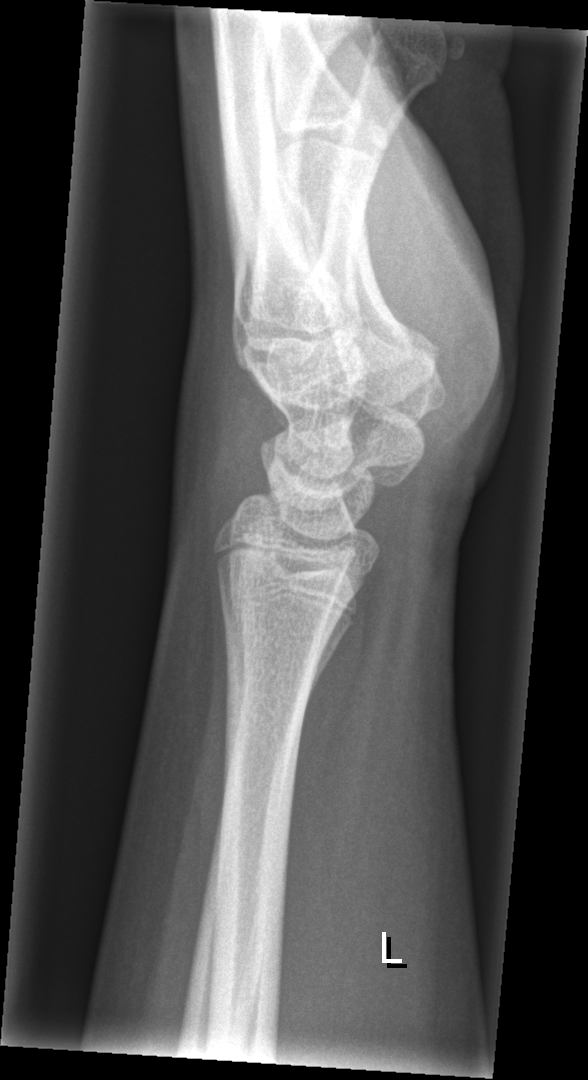
Lat view; left wrist plain film
• No fracture labeled.